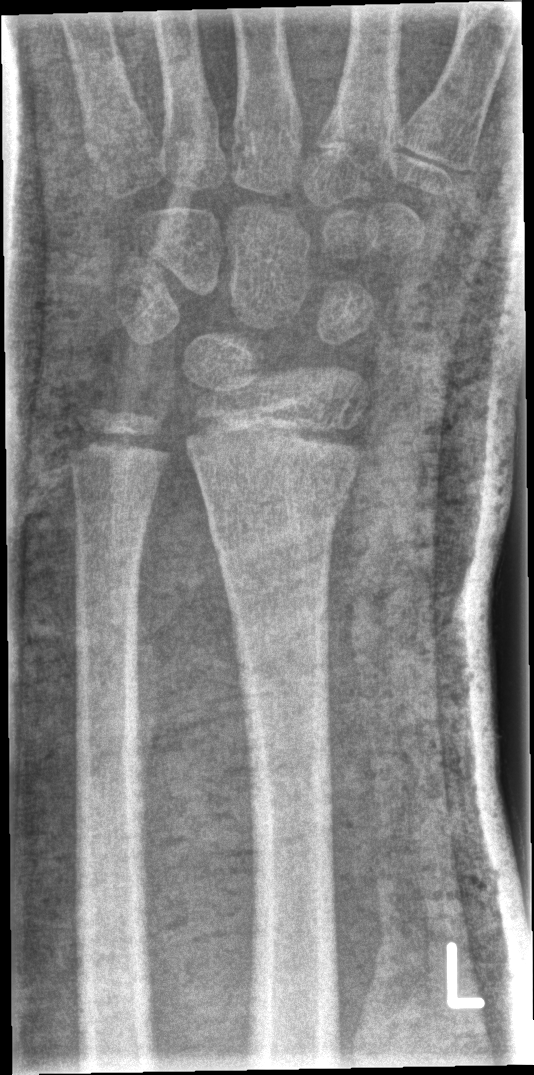

PA/AP projection | L wrist XR | 10.6-year-old boy | imaged through cast
Boxes as x1,y1,x2,y2 (top-left / bottom-right, pixel units).
AO/OTA classification: 23r-M/2.1.
Bone fracture — <206,497>-<344,563>.